Lat · Rt wrist X-ray · pediatric patient (female, age 6.5) · cast in situ
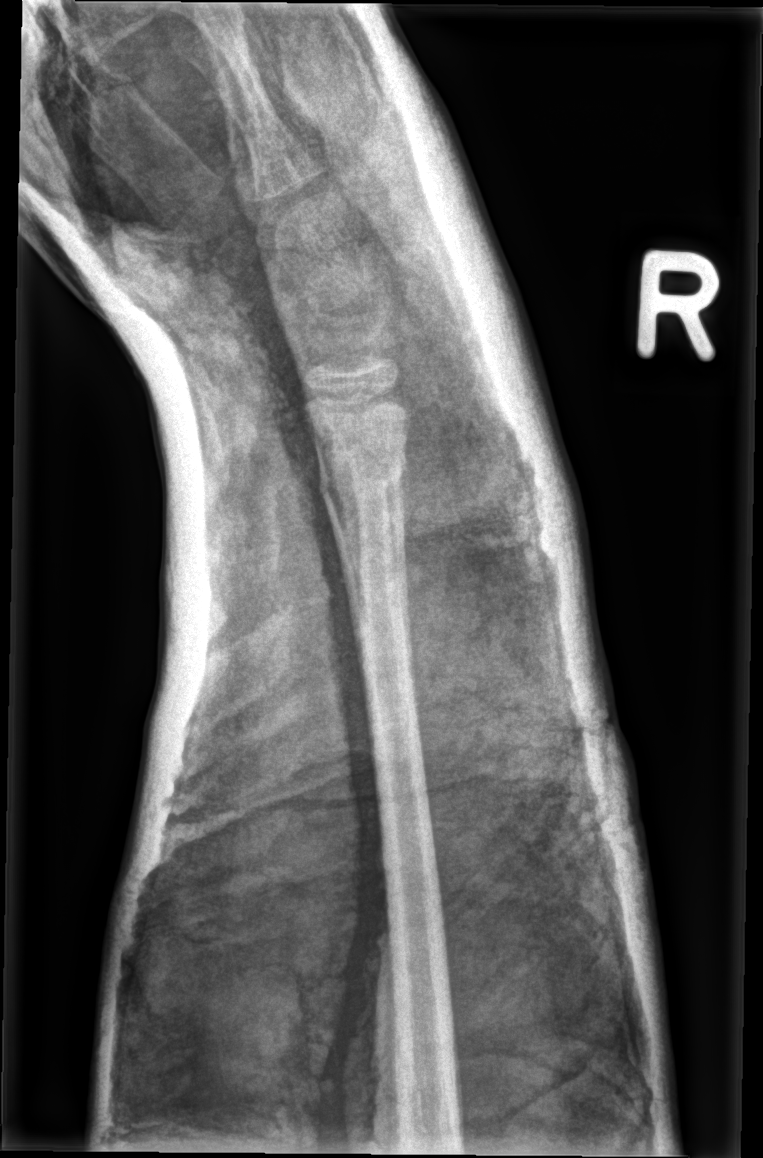 FINDINGS: Fracture identified at bbox(317, 439, 411, 520). AO/OTA classification: 23-M/3.1.